PA/AP; right wrist pediatric wrist radiograph; 650 by 986 pixels
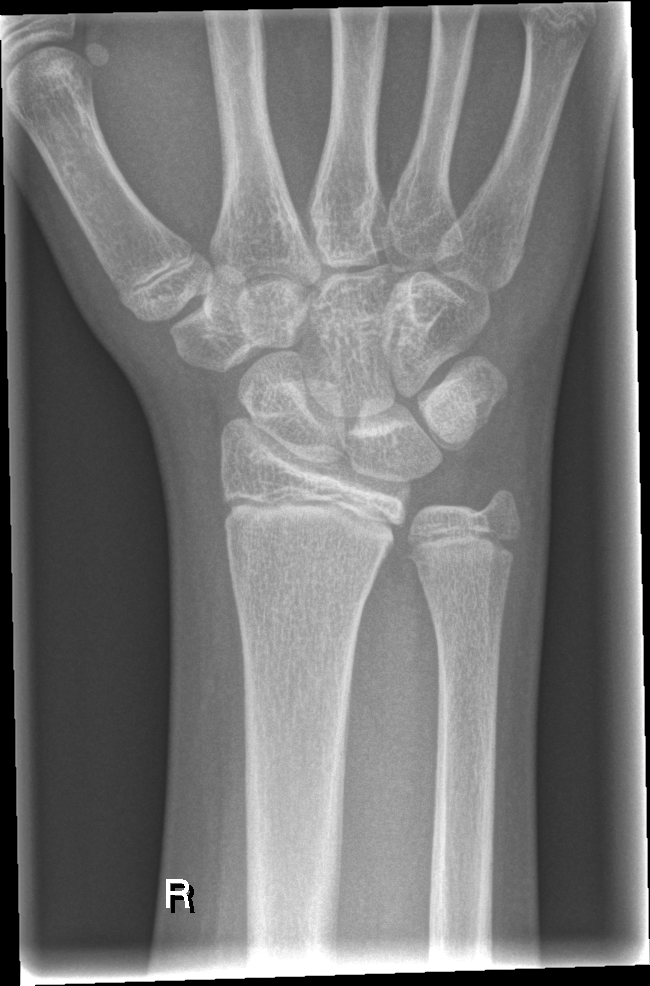

bone fracture: present but not clearly seen in this view